Lateral projection, left wrist radiograph, Siemens, 80.1 mm image width.
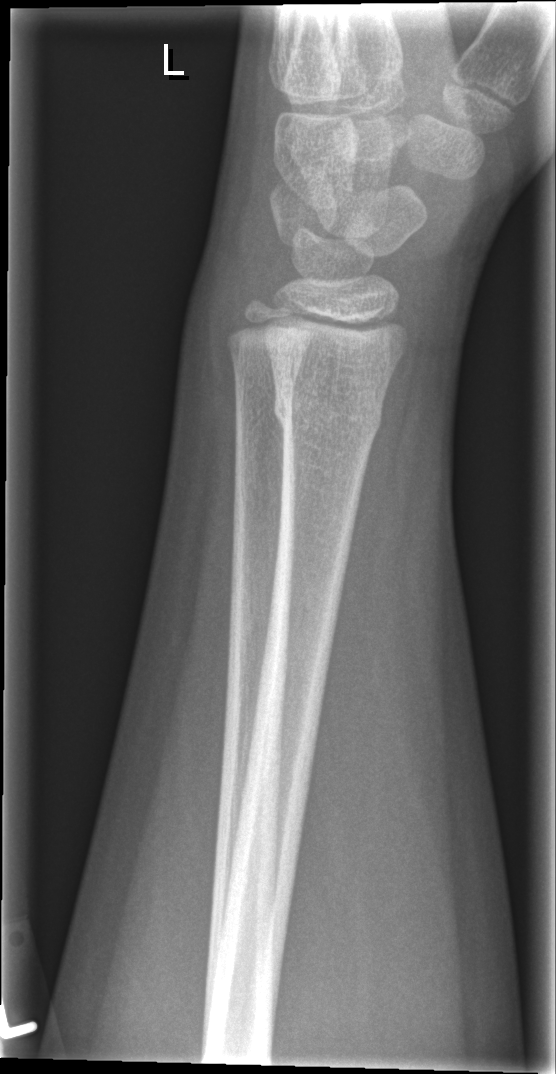

FINDINGS: Fracture identified at [269, 385, 385, 448]. AO/OTA classification: 23-M/2.1.